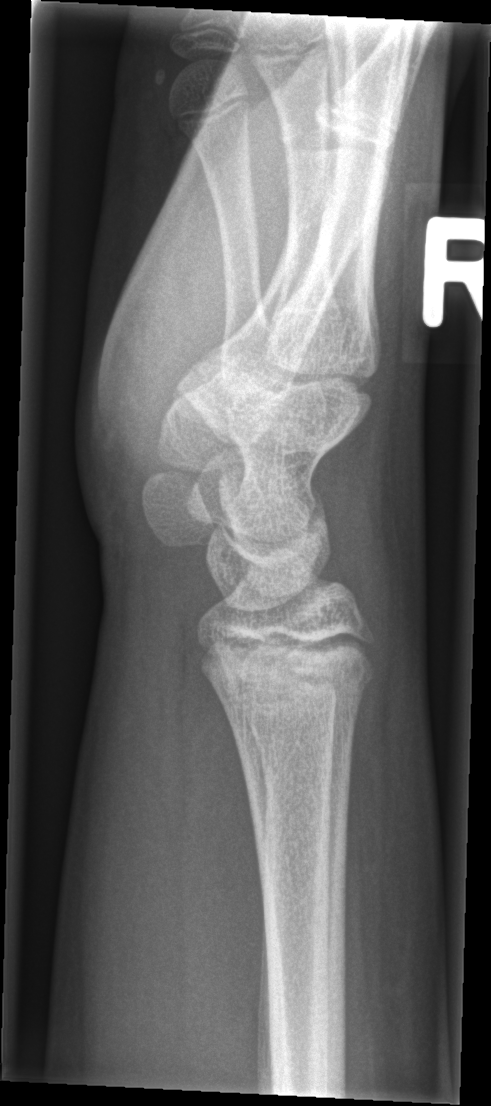 Right wrist pediatric wrist radiograph · lat projection · presentation radiograph · image size 491x1106.
Fx: 1 @ (199, 654, 380, 705)